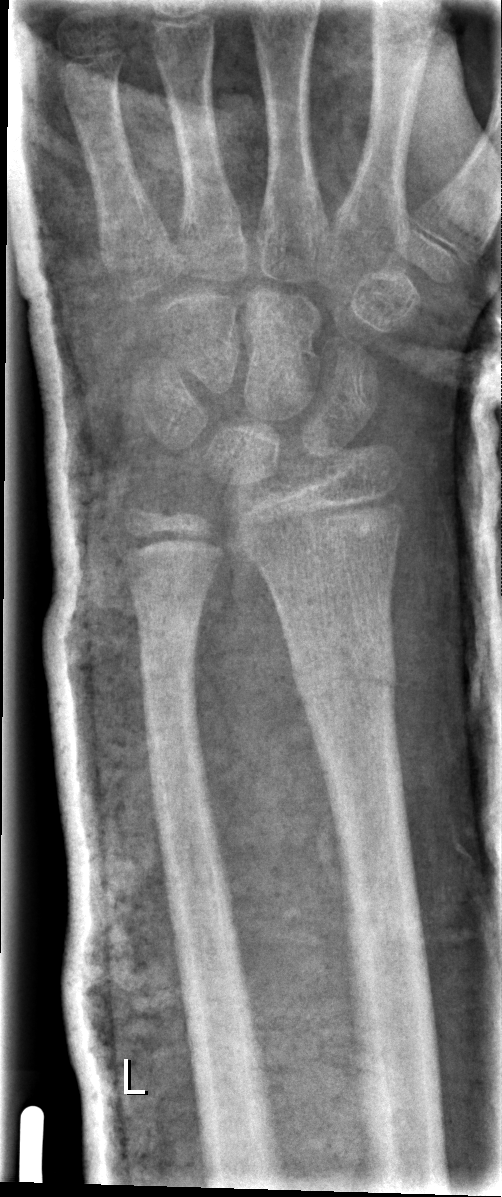

Left wrist radiograph | PA/AP | 8.9-year-old girl | subsequent exam | cast present | Siemens | 502 by 1197 pixels:
(coordinates are [x1, y1, x2, y2] in image pixels)
AO/OTA: 23-M/2.1
bone fracture: (291, 634, 399, 723), (135, 600, 206, 704)